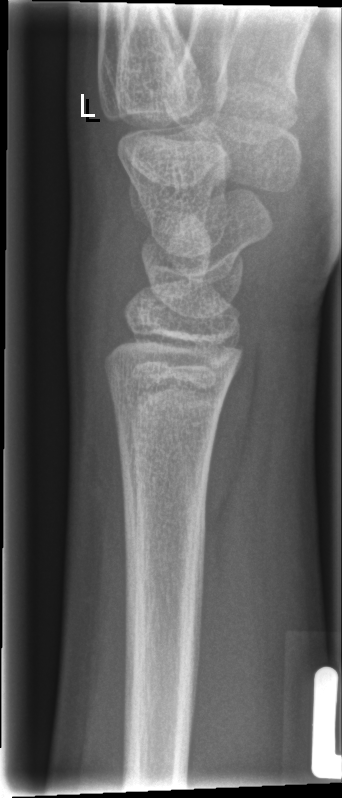

Lt plain radiograph of the wrist; lat projection; male, 10.5 yo; image 49.2 mm wide; 342x798 —
Fx = none labeled